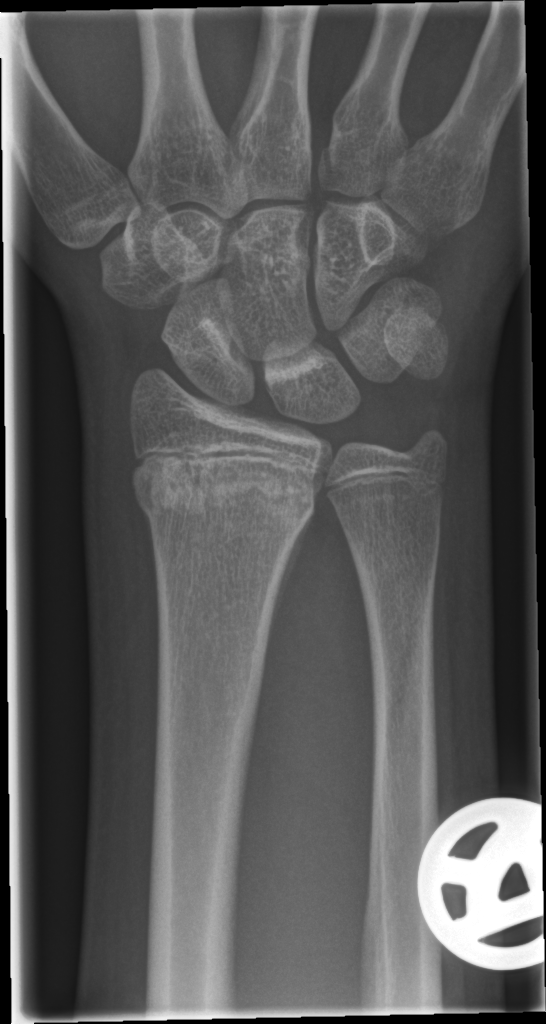 Rt pediatric wrist radiograph · PA · pediatric patient (female, age 15.8) · follow-up study:
FINDINGS — (bounding boxes in image-pixel xyxy) Bone fracture — [127, 445, 324, 533].